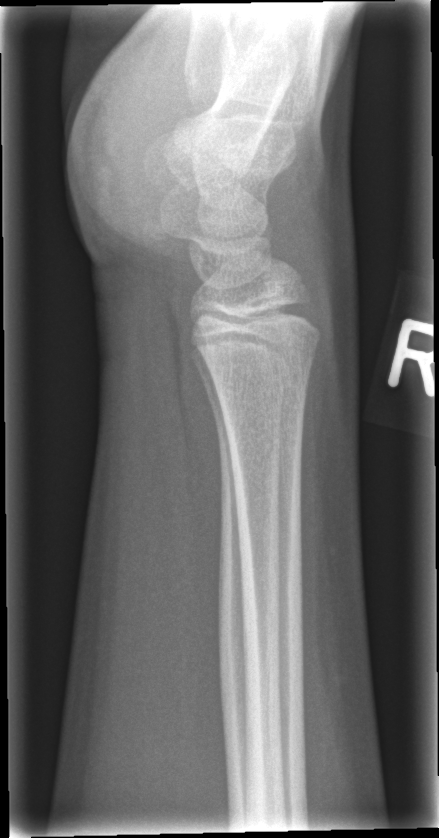

R wrist radiograph, lat, 439x838.
No Fx annotated.